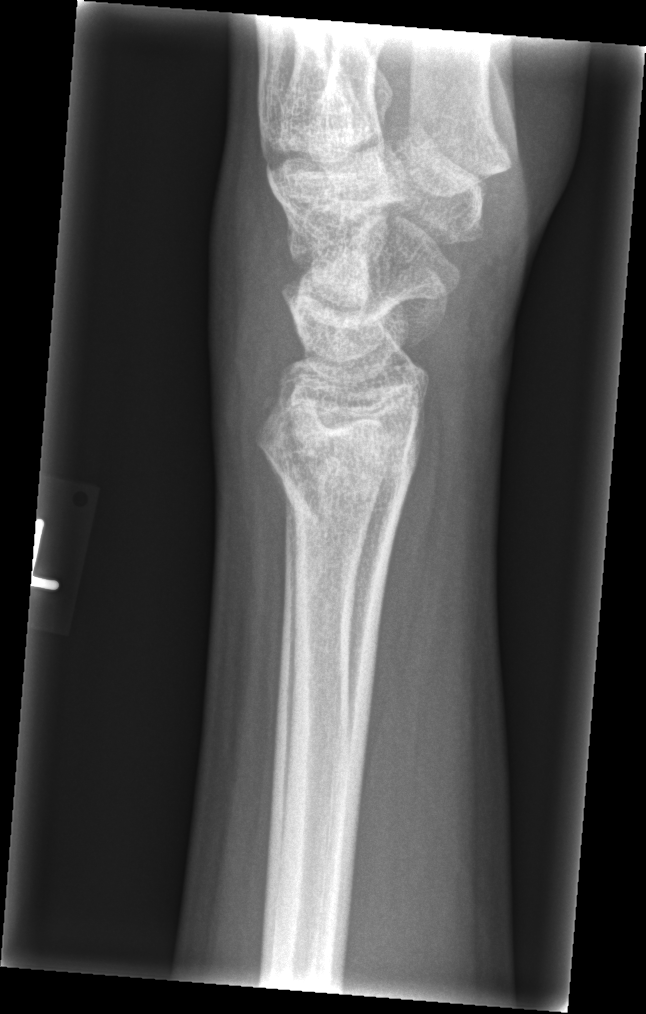
Lt pediatric wrist radiograph, lat projection, 15.9y F, Siemens
FINDINGS — (bounding boxes in image-pixel xyxy) Soft tissue abnormality identified at 199,174,300,434. Fx: 254,400,423,528. Osteopenia.